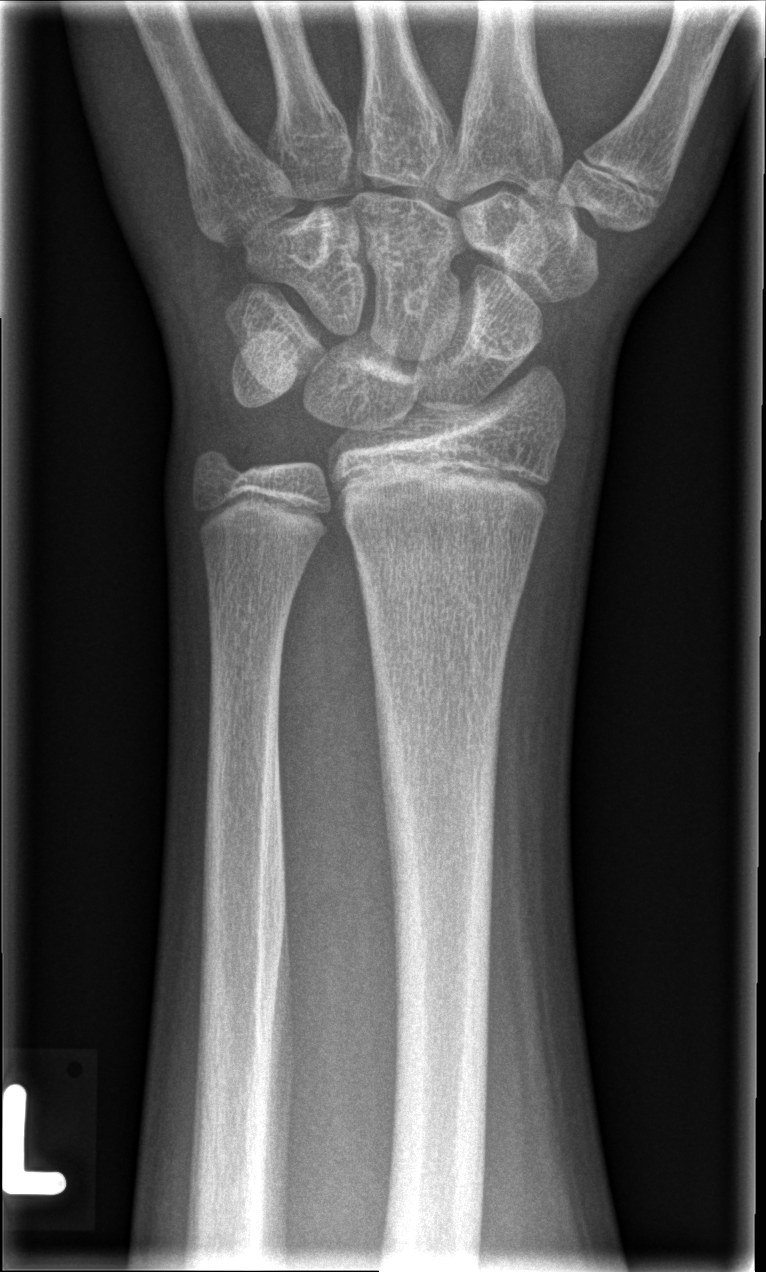
Left wrist X-ray; posteroanterior projection; boy, 14.1 yo; presentation radiograph:
bone fracture = none labeled